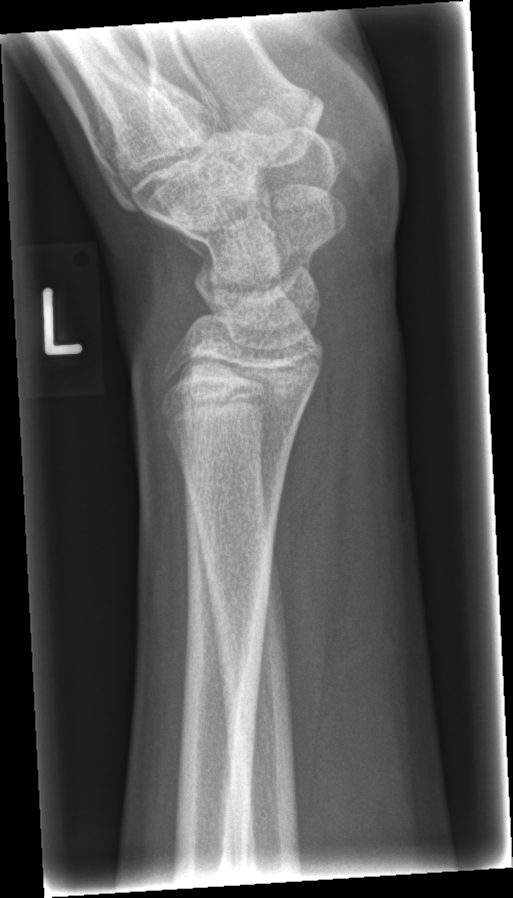 L wrist X-ray · lat projection · pediatric patient (female, age 14.2) · 73.9 mm image width.
Q: Locate any fractures.
A: Fracture: none labeled